Lt pediatric wrist radiograph; lateral view; age 14.5 y, male: 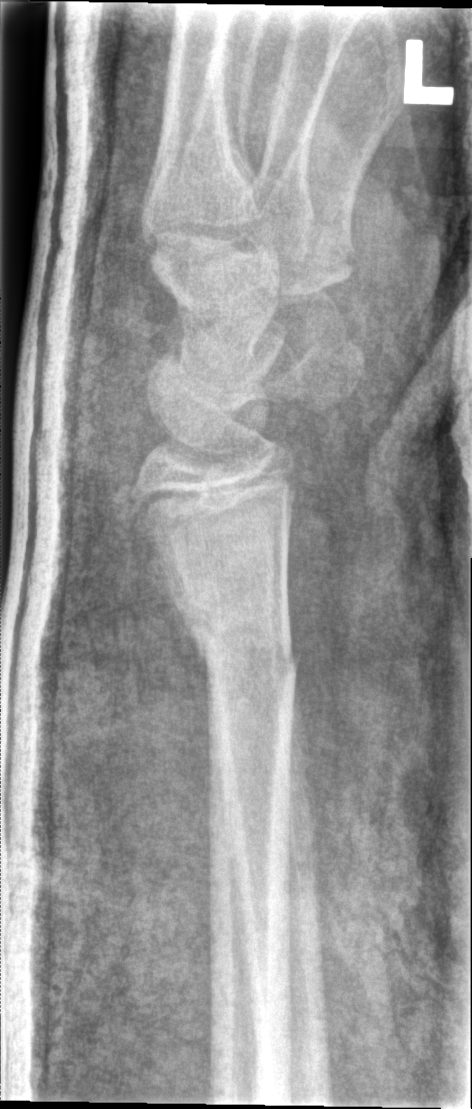
  # boxes as x1,y1,x2,y2 (top-left / bottom-right, pixel units)
  fracture: <176,592>-<304,695>